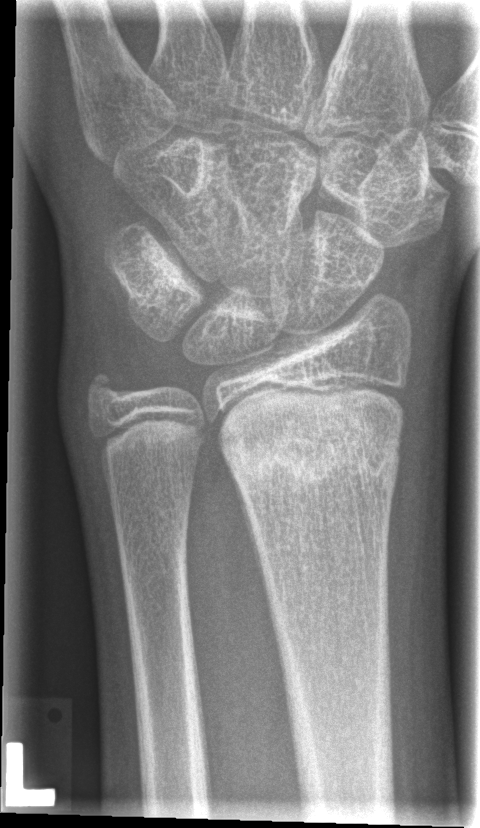

L plain radiograph of the wrist | frontal view | 11.6-year-old girl.
• Periosteal reaction: (225, 461, 277, 645).
• AO/OTA classification: 23r-M/3.1; 23u-E/7.
• Reduced bone mineral density.
• Fx identified at (224, 411, 406, 499) (79, 361, 134, 418).